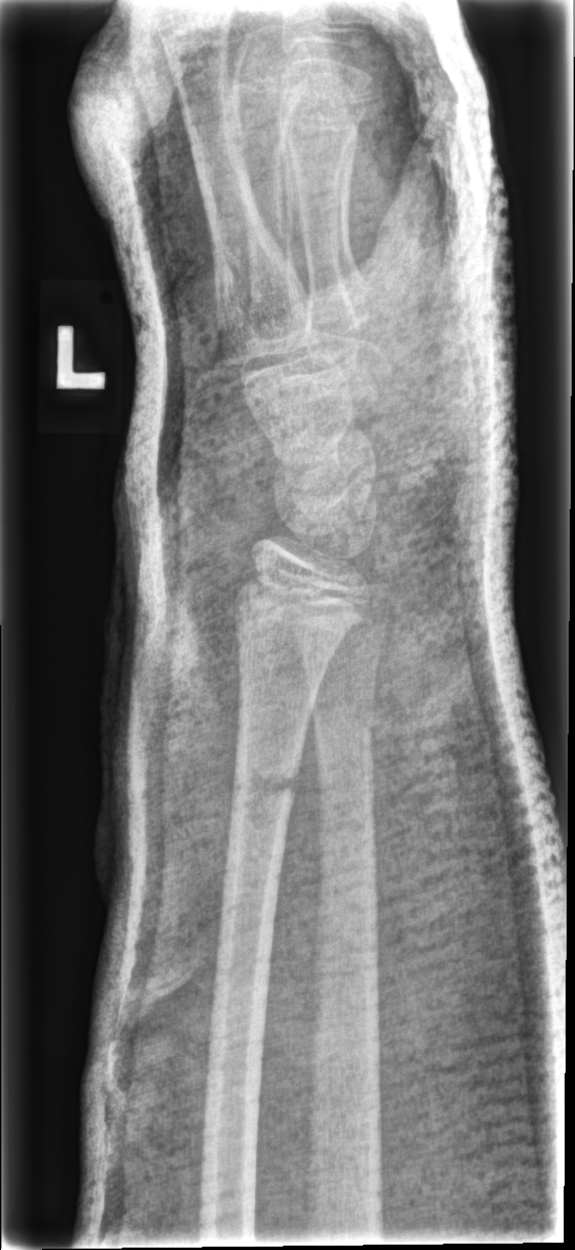
Lateral projection | L wrist X-ray | follow-up:
{
  "_coords": "pixel coordinates, top-left origin, xyxy",
  "fracture": "2 @ <228,748>-<301,818>, <308,685>-<381,739>"
}